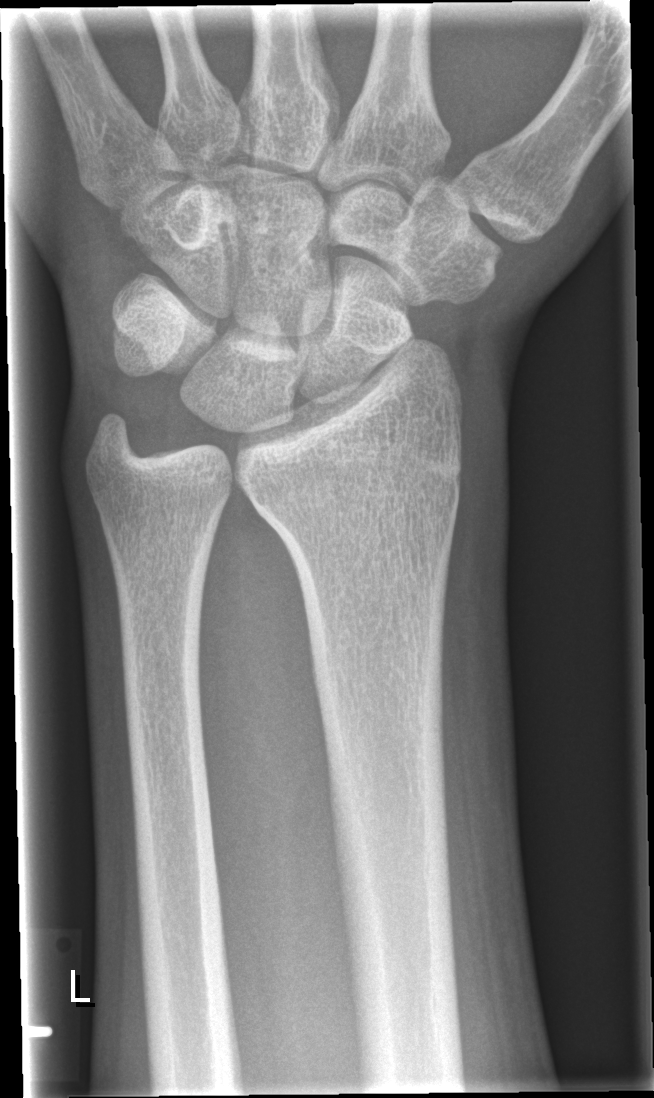
PA/AP view | left wrist radiograph | 16.5y M | initial study | Siemens —
- Fx: present but not clearly seen in this view.